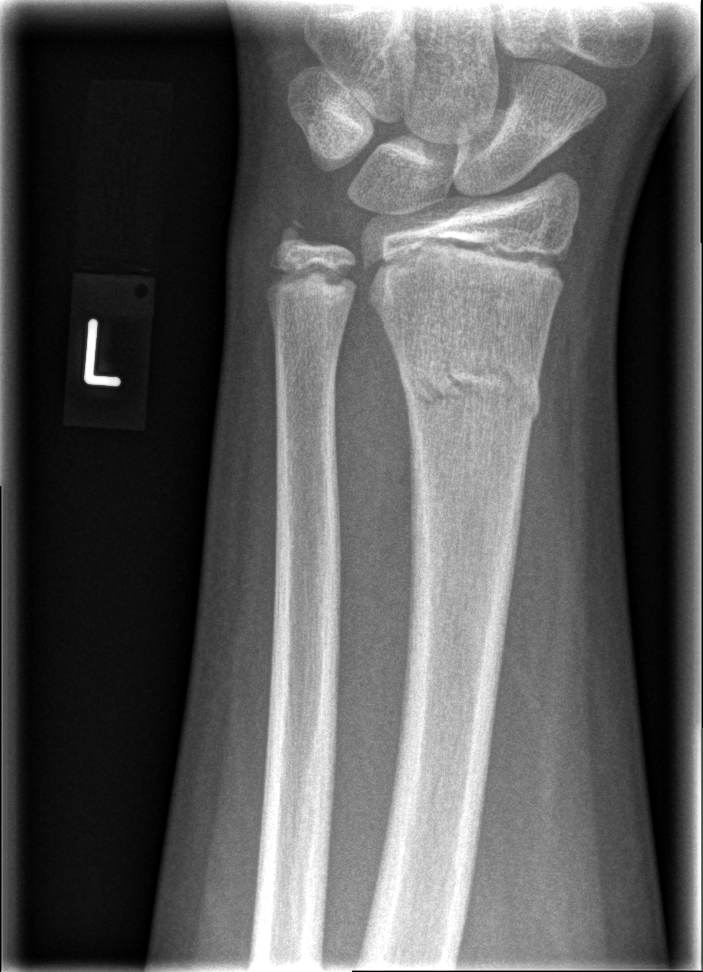

AP, left wrist plain film, 13-year-old male, image size 703x972:
(pixel coordinates, top-left origin, xyxy)
bone fracture = 2 @ (392, 338, 546, 428); (266, 211, 325, 272)
AO code = 23r-M/3.1; 23u-E/7